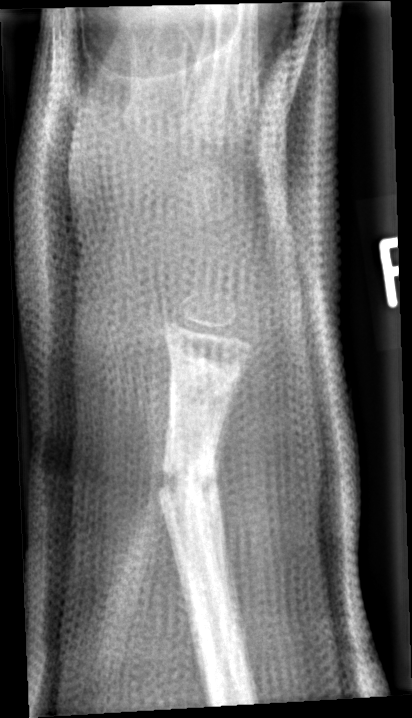
Rt plain radiograph of the wrist · lat view · age 2.9 y, boy · imaged through cast · acquired on Siemens —
# coordinates are [x1, y1, x2, y2] in image pixels
ao: 23r-M/3.1
fracture: 157,443,223,516